Lat projection | L wrist radiograph | pediatric patient (male, age 10.3) | initial study:

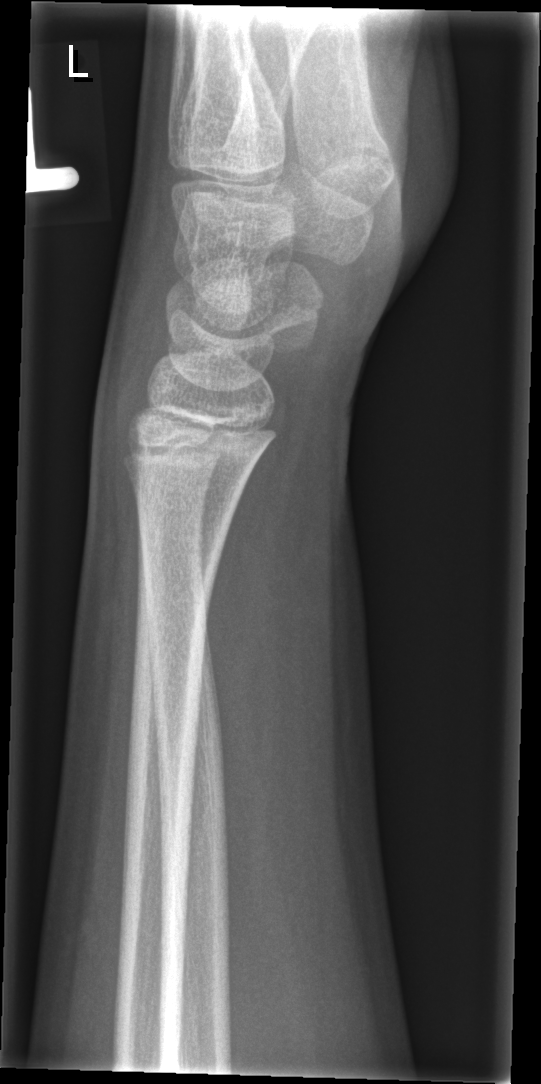
Fracture: none labeled.